Lt plain radiograph of the wrist; lateral view; follow-up:
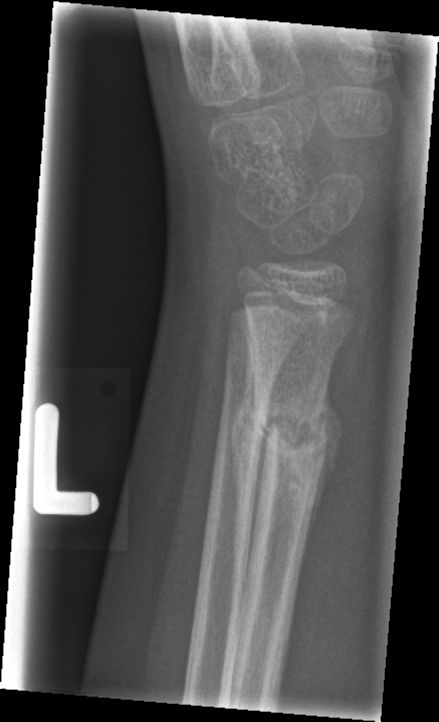

Two periosteal reaction at <304,386>-<344,556> <231,335>-<258,544>. Decreased bone density (osteopenia). One Fx at <249,397>-<330,471>.